Frontal projection · right wrist plain radiograph of the wrist 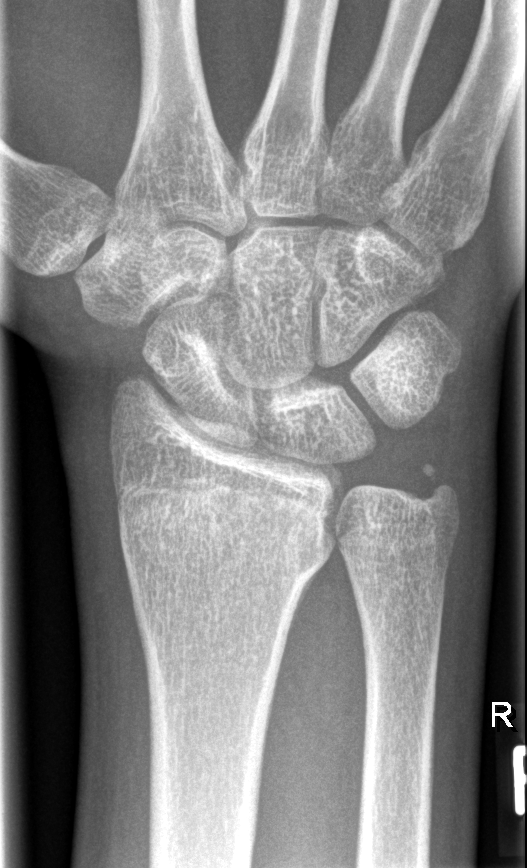 Findings: (coordinates are [x1, y1, x2, y2] in image pixels) Bone fracture identified at <114,503>-<336,622> <406,452>-<466,515>. AO/OTA classification: 23r-M/2.1.